Left wrist plain film | PA projection | age 16.6 y, male
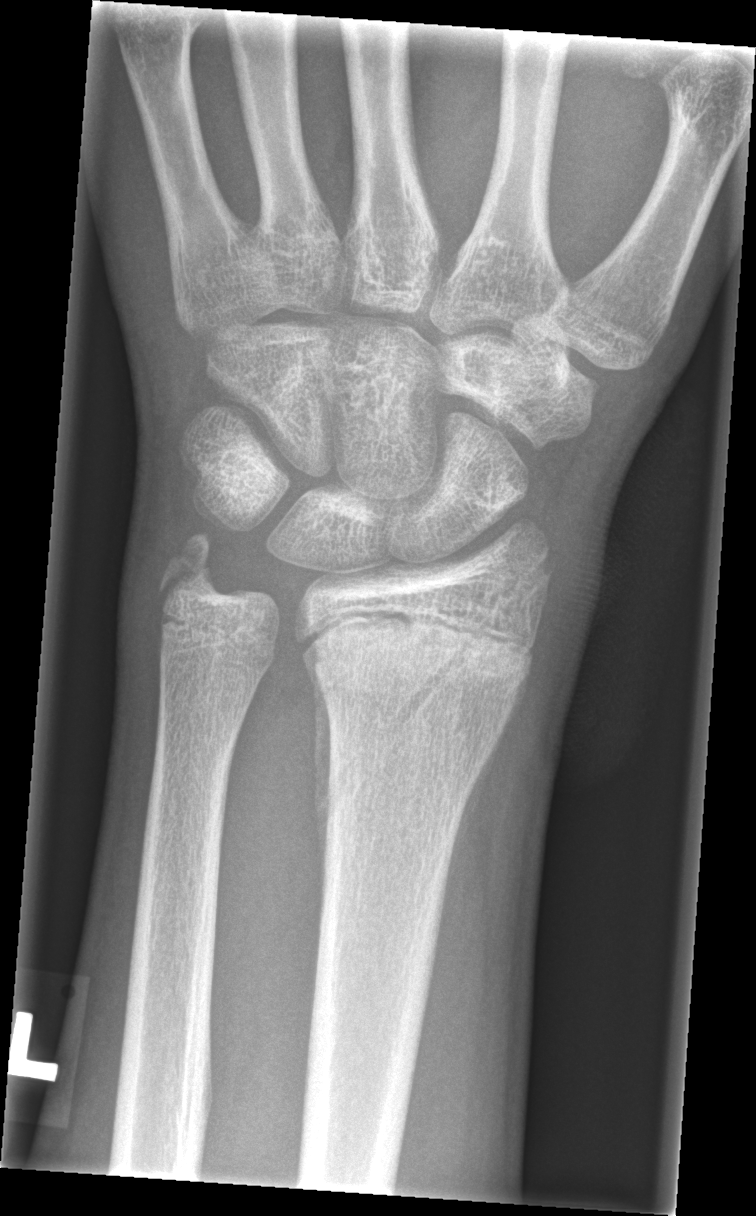
Osteopenia.
Two bone fractures at <302,622>-<539,735>, <151,532>-<232,607>.
Periosteal reaction: <306,645>-<337,910>.